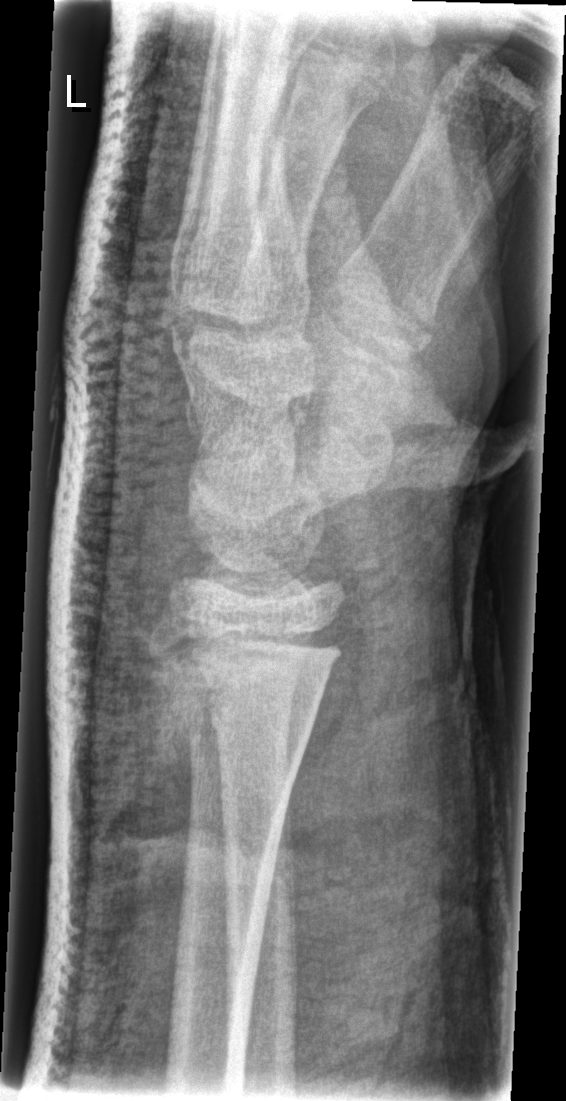
L wrist plain film · lat projection · age 12.4 y, boy · imaged through cast · 566x1101
Findings: (pixel coordinates, top-left origin, xyxy) Fracture classified AO/OTA 23r-M/3.1; 23u-M/2.1; 23u-E/7. Bone fracture — [147, 624, 348, 731].